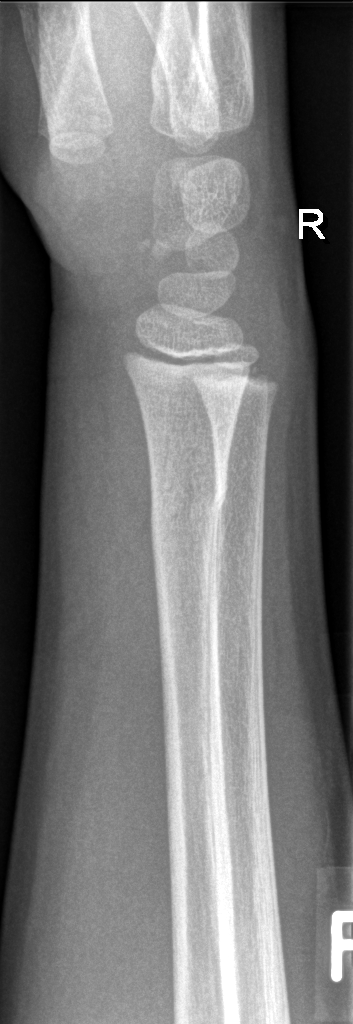
Rt pediatric wrist radiograph; lateral; pediatric patient (male, age 6); index exam —
• Fx: 144 470 231 543.
• Pronator quadratus fat-pad sign identified at 88 328 168 759.